Lat view; right wrist pediatric wrist radiograph; pediatric patient (boy, age 5.2):
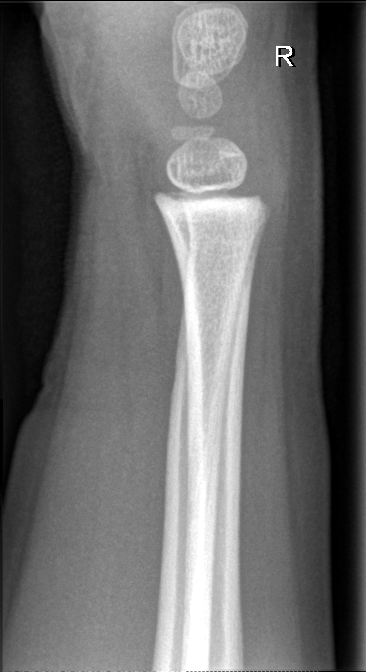
Fx = none labeled